L wrist radiograph, posteroanterior projection, initial study 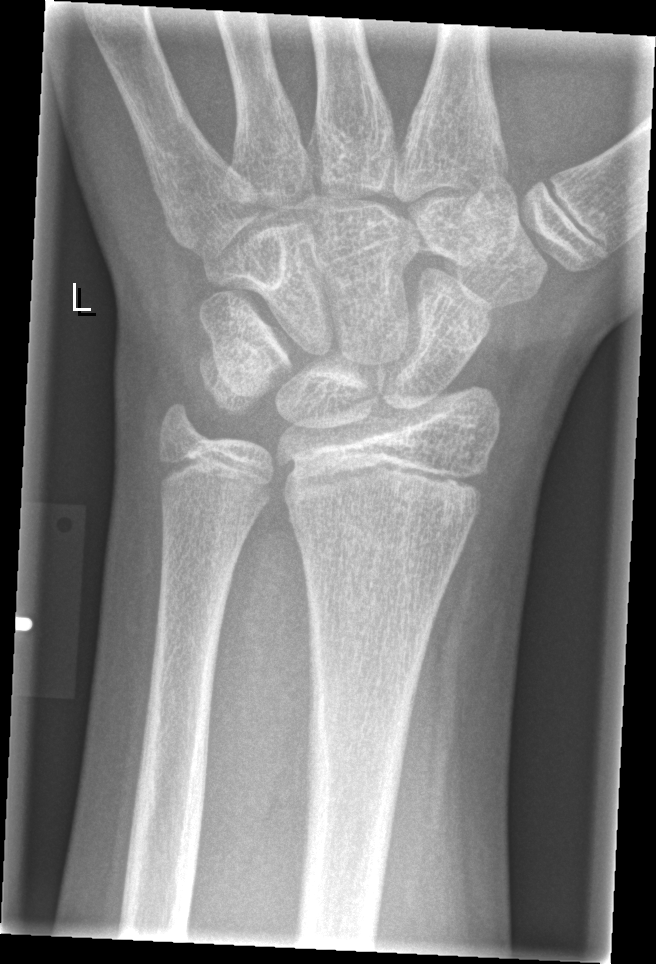
Fx: none labeled